Left wrist XR | PA/AP view | age 14 y, male | in cast. 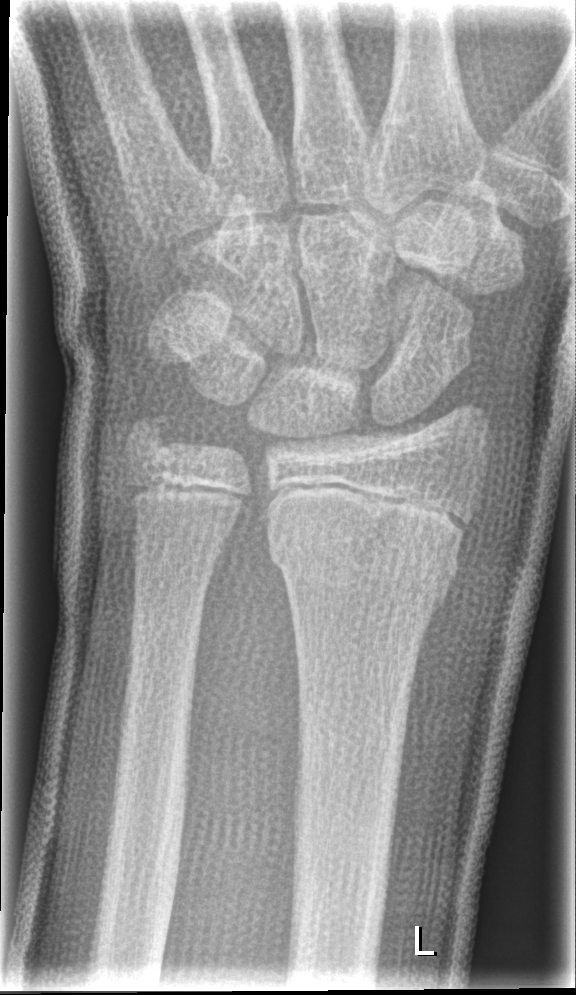 Bone fracture identified at bbox(262, 508, 465, 611) bbox(123, 398, 184, 465).